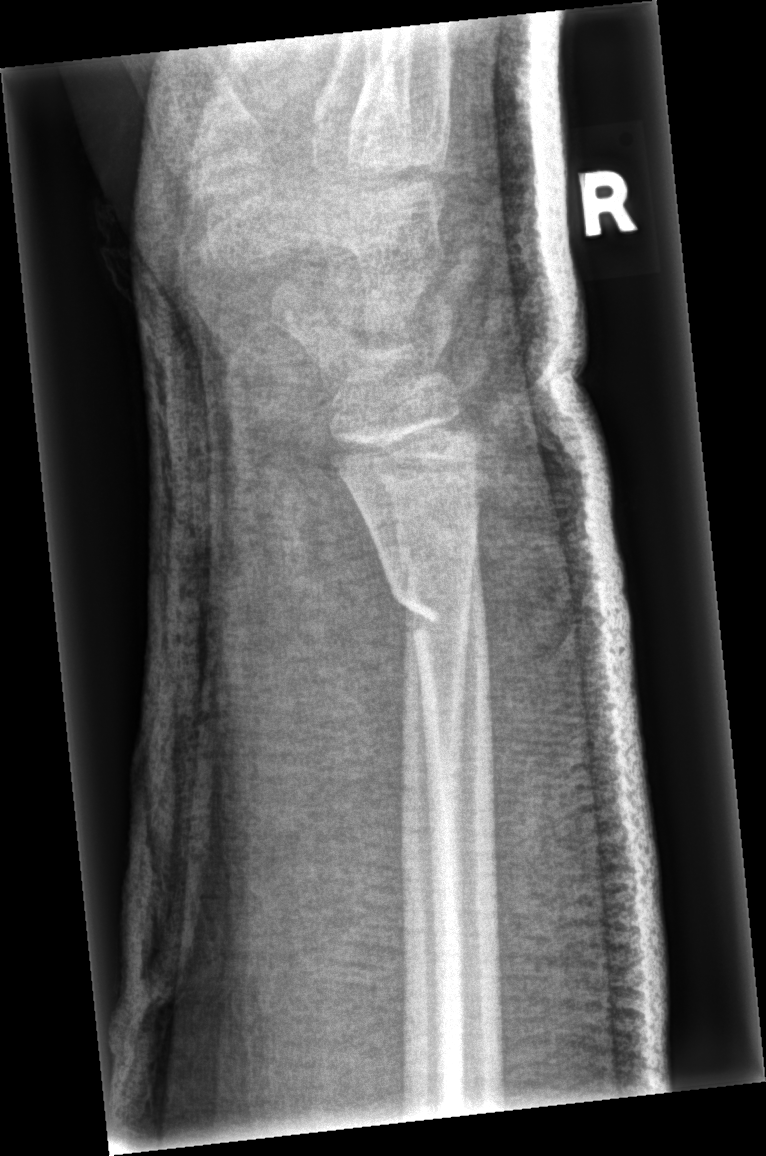

Lat projection | R pediatric wrist radiograph | 10.2-year-old boy | subsequent exam | in cast | image width 110.3 mm —
FINDINGS — Fracture — bbox(383, 557, 492, 662). AO/OTA classification: 23-M/2.1.